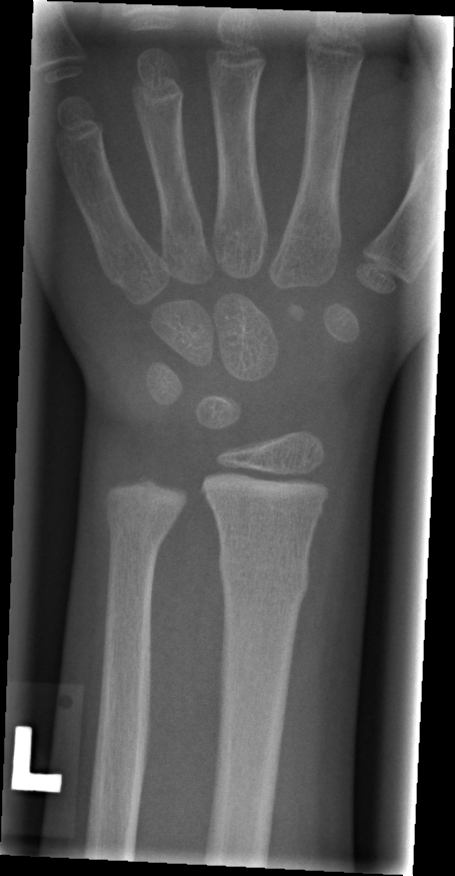

Left wrist radiograph · PA view.
Fx: 215,540,313,608
  104,510,177,556
AO code: 23-M/2.1